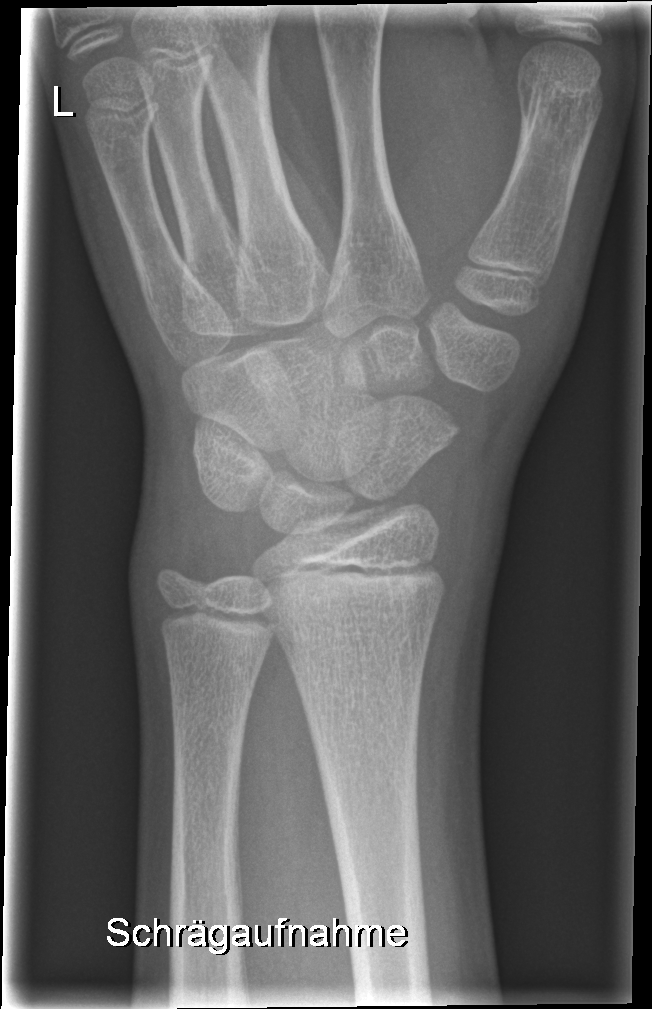 Obl view · left wrist plain film · 13.1y M · follow-up study.
• One bone fracture at bbox(283, 496, 429, 539).